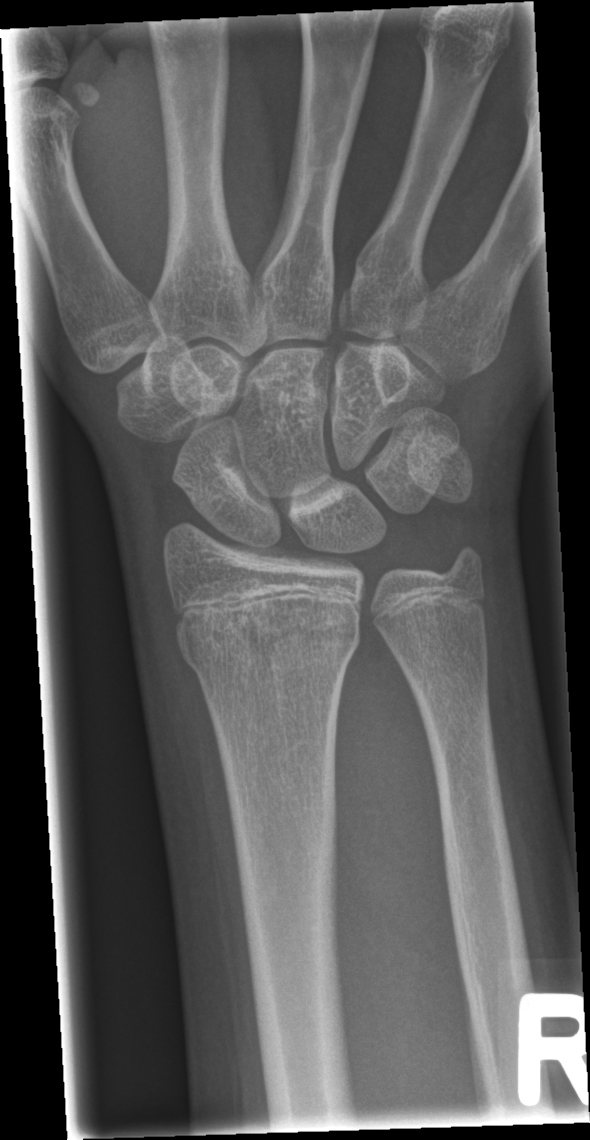

Right wrist X-ray, PA, pediatric patient (girl, age 15.8)
(bounding boxes in image-pixel xyxy)
Q: Any fracture seen?
A: Fracture — [173, 597, 364, 679]